Left wrist X-ray; frontal projection; follow-up study; cast in situ —

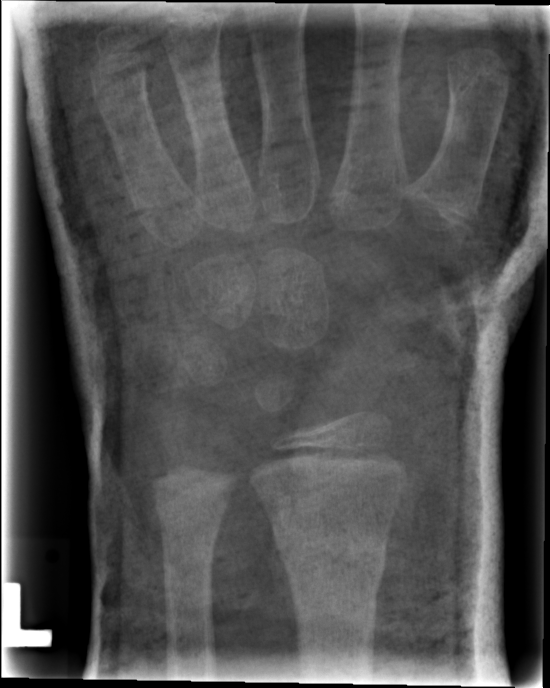
FINDINGS: AO code 23r-M/3.1. One fracture at (left=271, top=530, right=390, bottom=589).